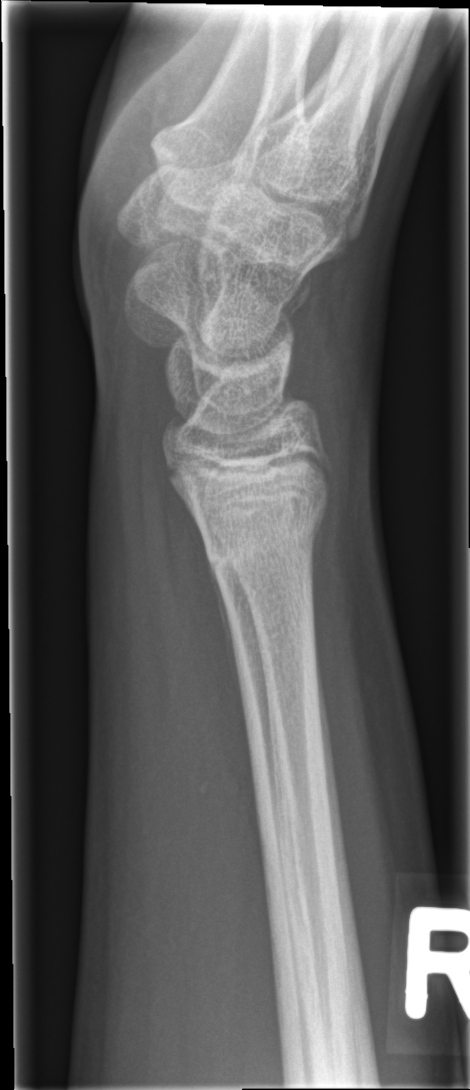

Right wrist plain film, lat, age 16.3 y, boy, 67.7 mm image width —
AO classification: 23r-M/2.1; 23u-E/7
Periosteal reaction: 207 557 244 701
Fracture: 199 486 331 582